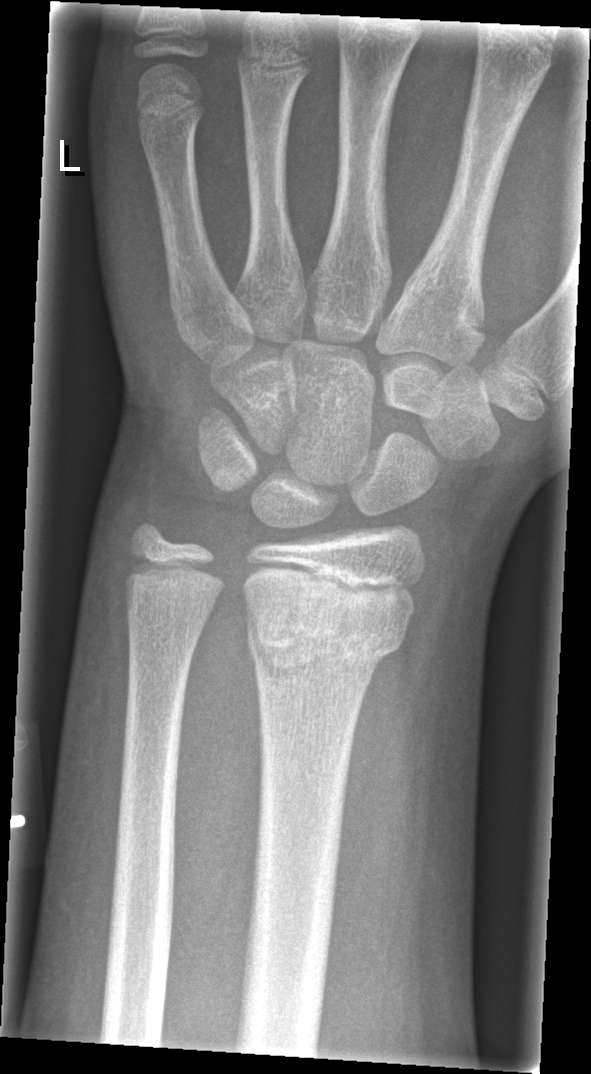

PA/AP projection | left wrist radiograph | age 11 y, girl | image 85.1 mm wide.
# coordinates are [x1, y1, x2, y2] in image pixels
ao: 23r-M/3.1
fracture: [x1=241, y1=599, x2=415, y2=688]